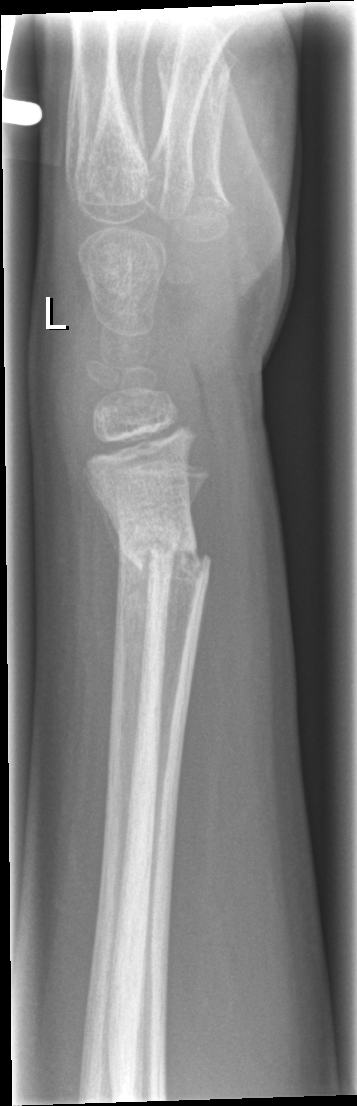 L wrist X-ray; lateral projection.
fracture: bbox(113, 523, 215, 586)
osteopenia: present
AO/OTA: 23r-M/3.1; 23u-M/2.1